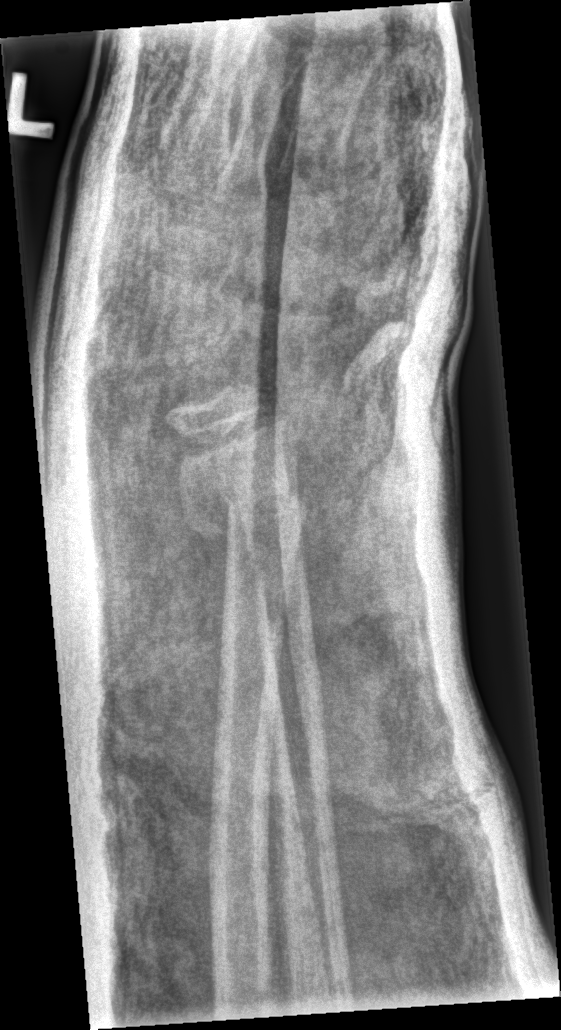 Lat view; left wrist plain film; follow-up; cast present —
(bounding boxes in image-pixel xyxy)
Q: Is there a fracture?
A: Fx — 178,489,306,548
Q: What is the AO/OTA classification?
A: AO code 23r-M/3.1; 23u-M/2.1